Lateral, R wrist radiograph, pediatric patient (girl, age 10.6), 642 x 1191 px.

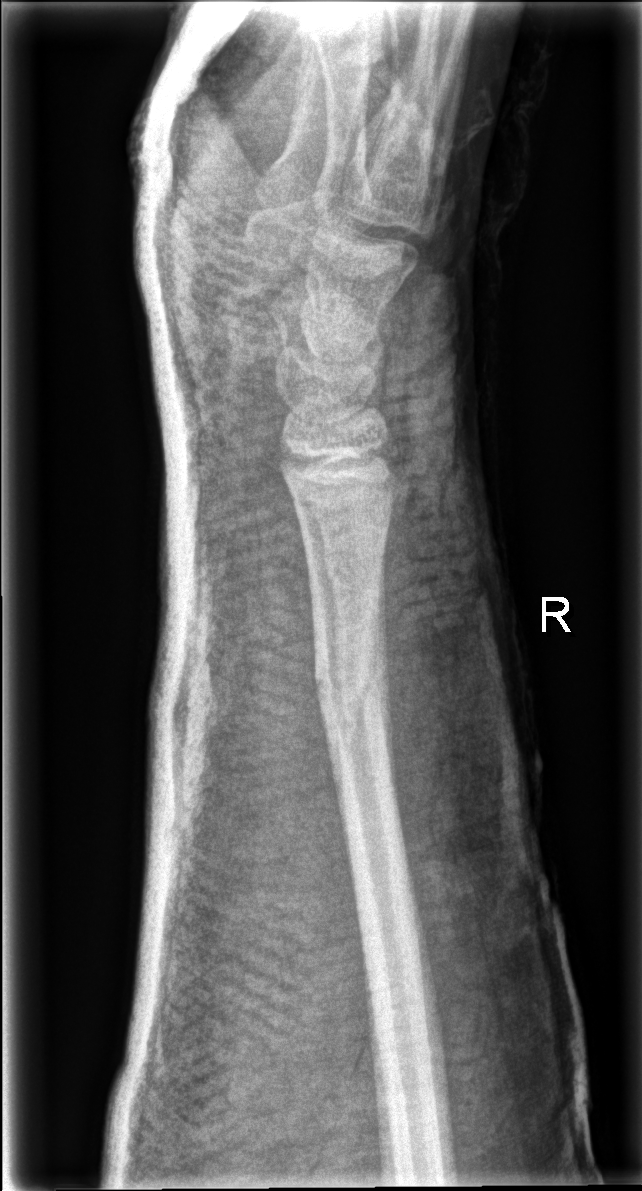
Findings: (boxes as x1,y1,x2,y2 (top-left / bottom-right, pixel units)) Bone fracture: [x1=308, y1=632, x2=395, y2=721].